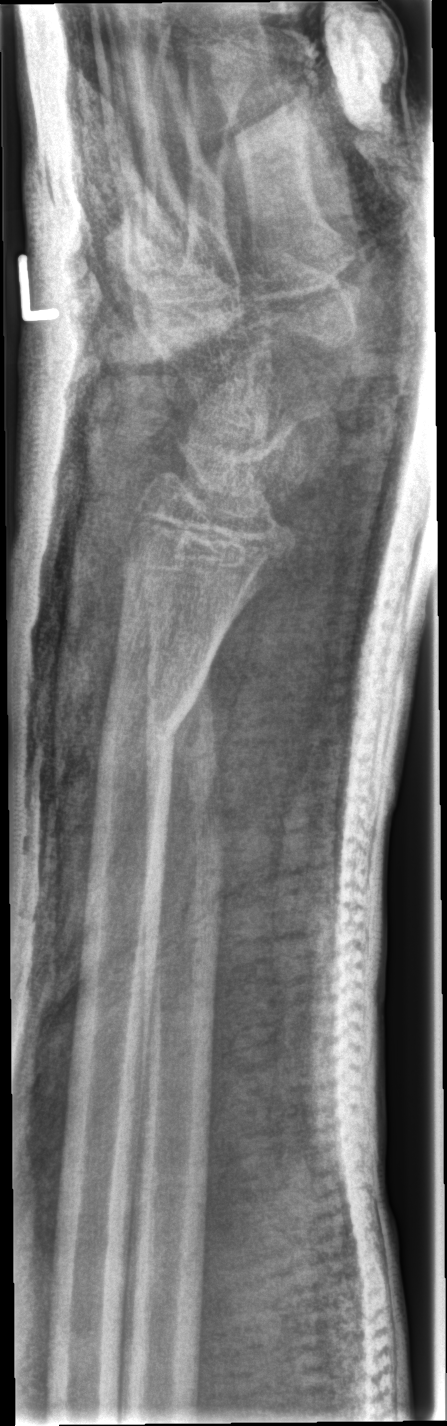 Lat | left wrist X-ray | 14.8y M | 447x1426 —
(boxes as x1,y1,x2,y2 (top-left / bottom-right, pixel units))
periosteal thickening = [165, 638, 224, 836]
Fx = [93, 670, 209, 778]
AO classification = 23-M/2.1